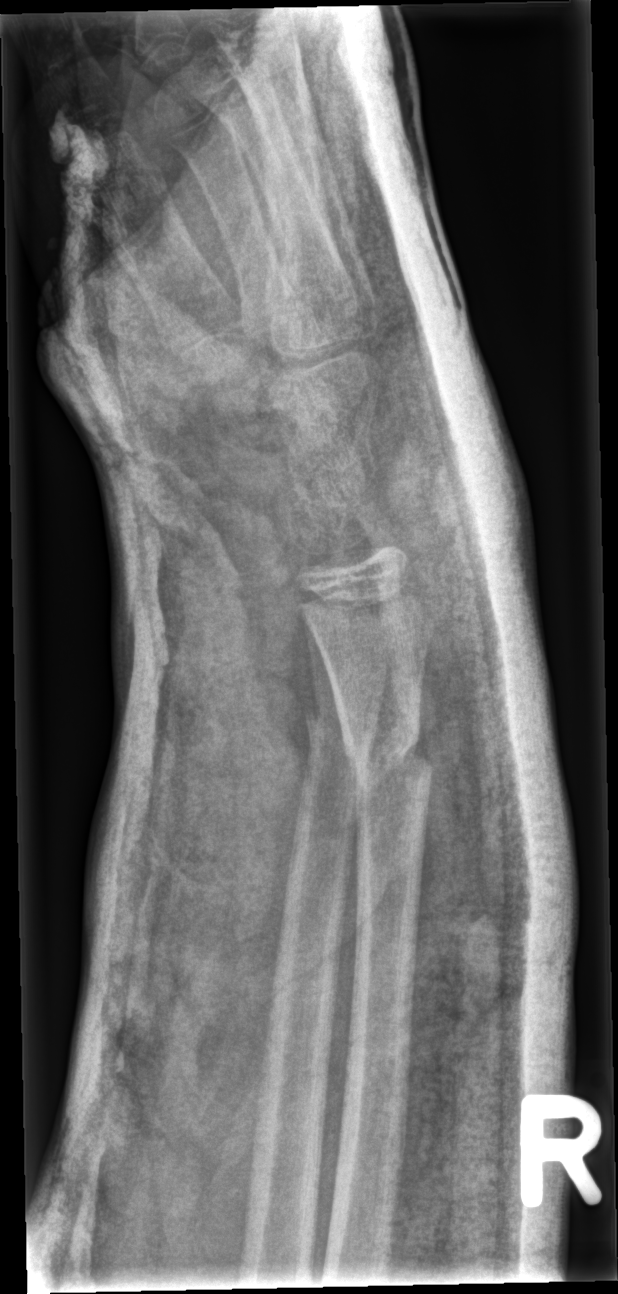 Rt plain radiograph of the wrist, lat —
AO code 23-M/3.1.
Fx — 341,716,436,800
  303,697,378,758.